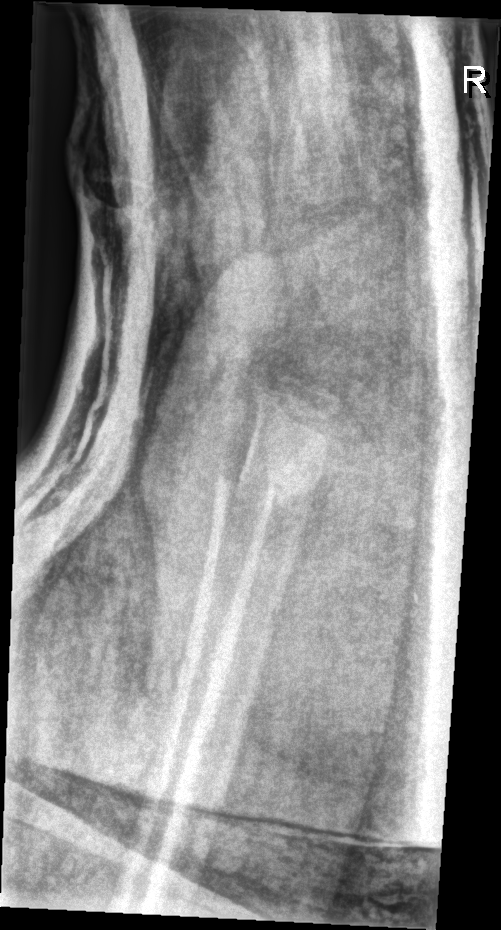

Right wrist radiograph; lateral view; follow-up; in cast; image 72.1 mm wide:
FINDINGS — Bone fracture identified at 207,458,323,532.